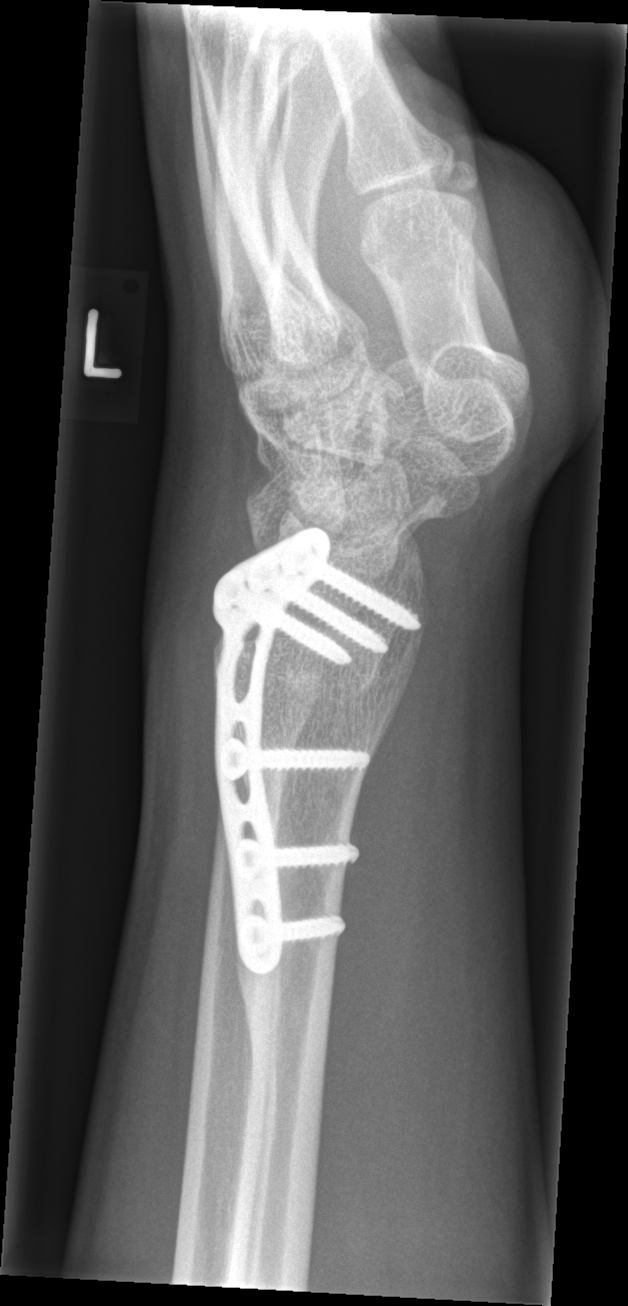

Lt plain radiograph of the wrist, follow-up, acquired on Siemens:
Q: Locate any hardware.
A: One metallic implant at 207,526,423,978
Q: Fracture present?
A: No fracture annotation